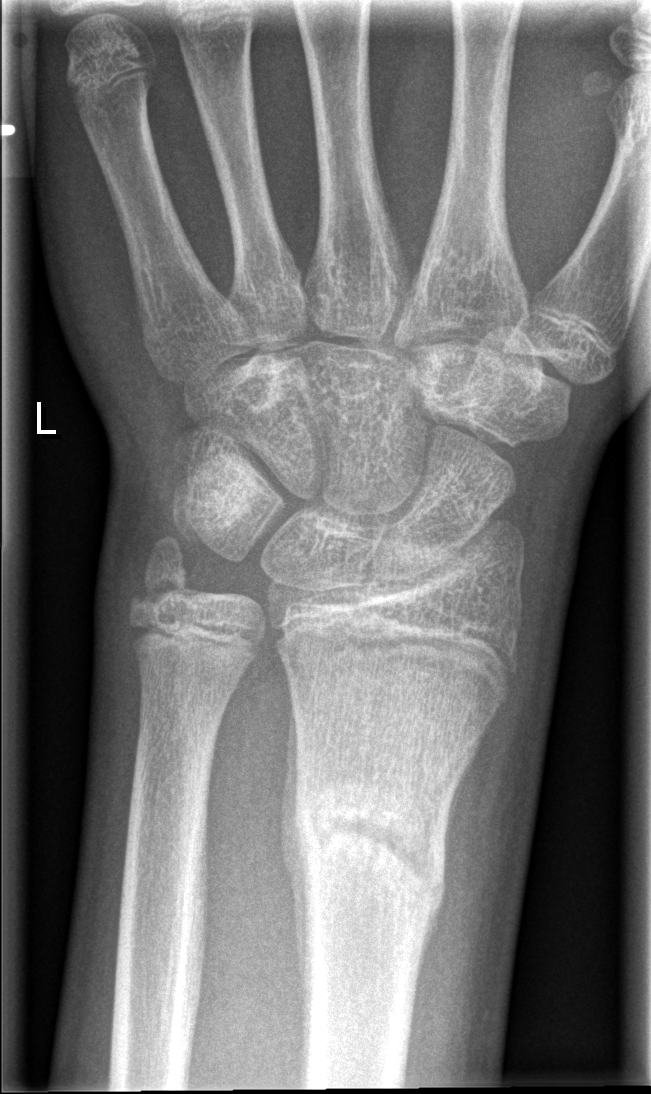 Left wrist X-ray | AP projection | follow-up | image 93.7 mm wide:
• Periosteal thickening: 284 711 306 976.
• Decreased bone density (osteopenia).
• Fracture: 290 768 451 933 | 132 533 193 613.
• Fracture classified AO/OTA 23r-M/3.1; 23u-E/7.